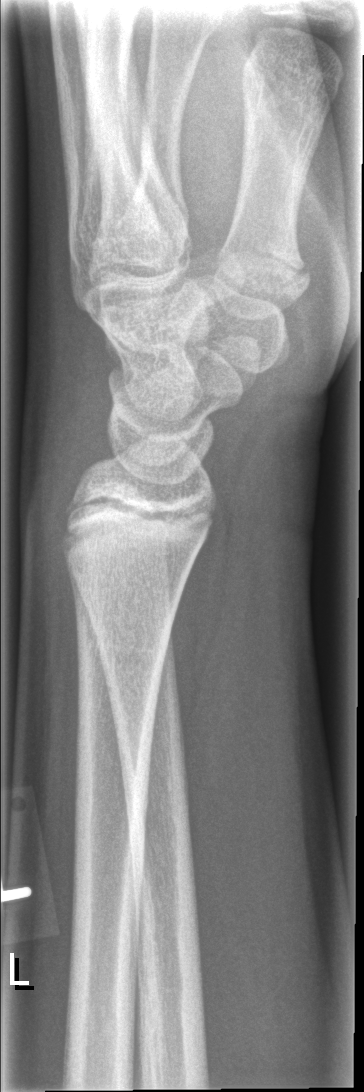

Left wrist X-ray · lateral projection · female, 13.1 yo · 364 by 1092 pixels
Fracture: none labeled.